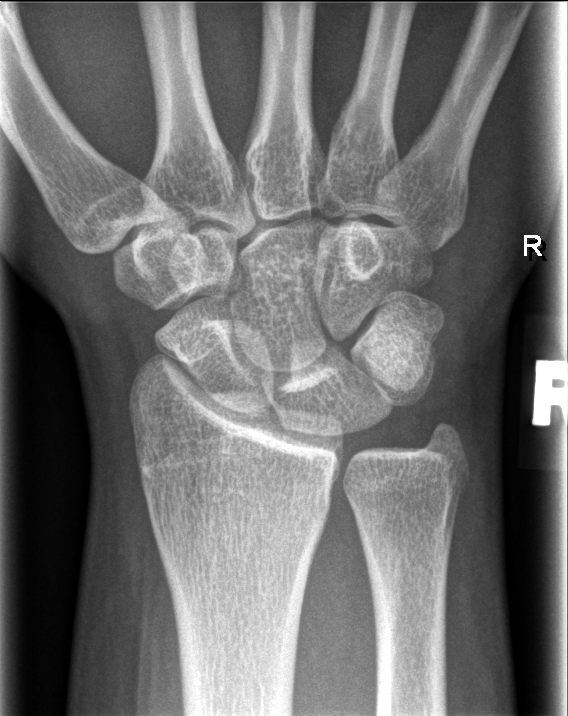

Posteroanterior projection | right wrist radiograph.
bone fracture = none labeled